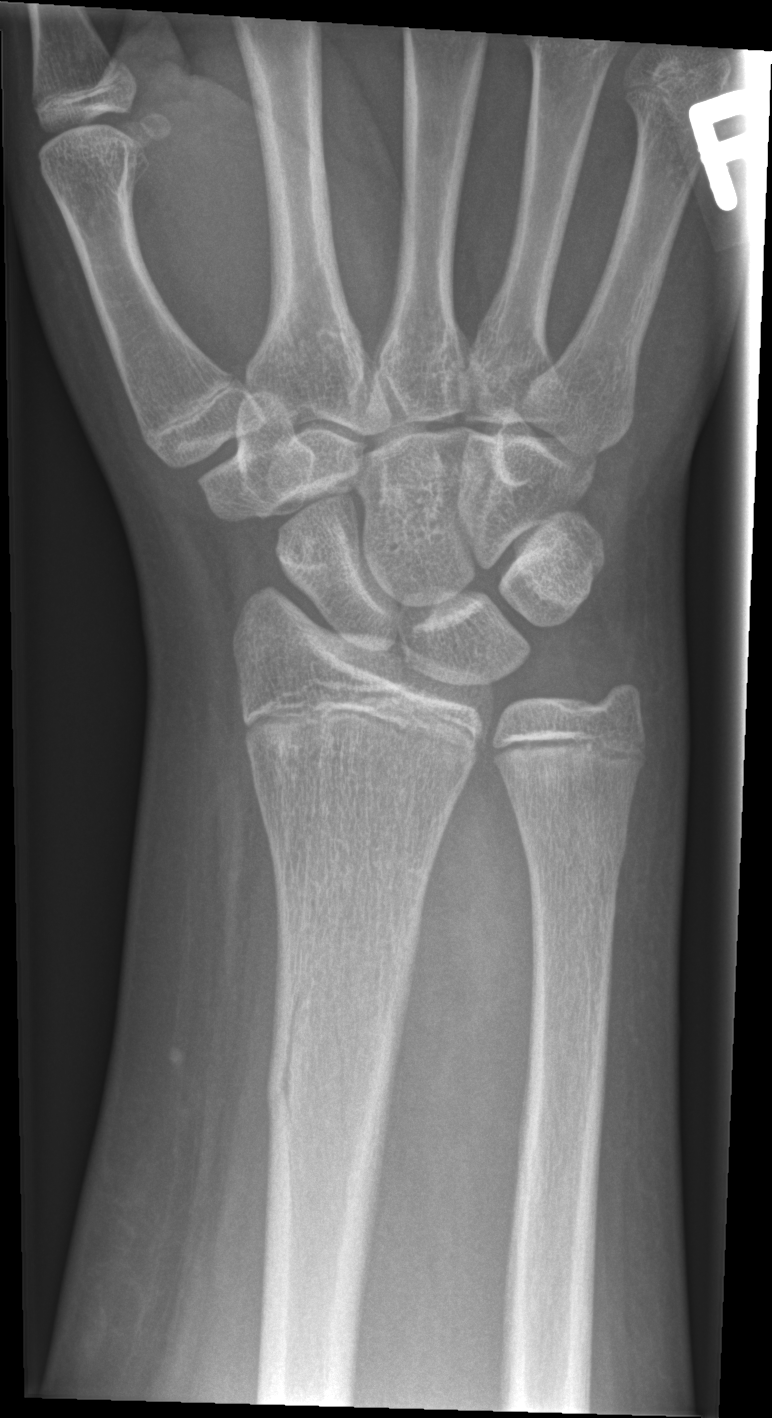 PA/AP view; right wrist radiograph
Findings: (coordinates are [x1, y1, x2, y2] in image pixels) AO code 22r-D/2.1; 23u-M/2.1. Fractures — [259, 977, 409, 1206] [515, 808, 630, 894].